PA/AP; right wrist radiograph; pediatric patient (girl, age 16.1) 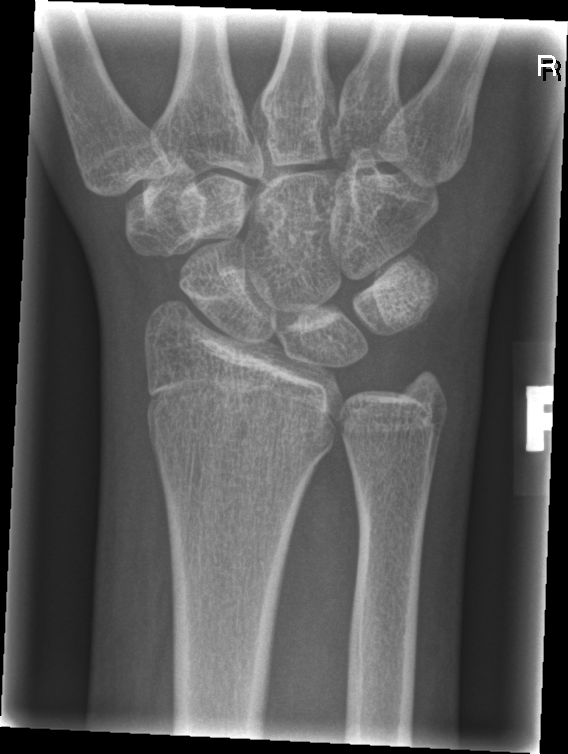 Fracture present, but no bounding box because it is not clearly seen in this view.
Fracture classified AO/OTA 23r-M/2.1.